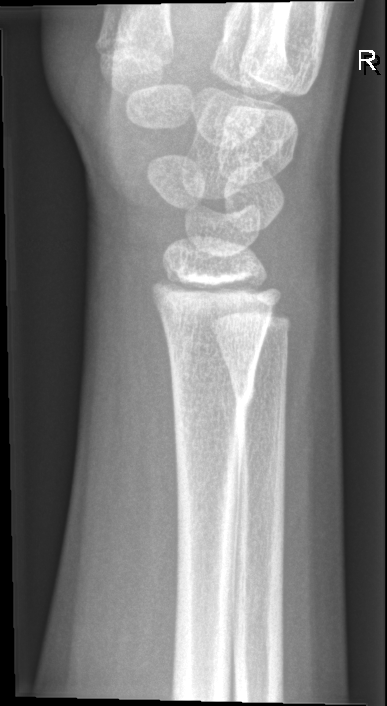 Lateral view · R wrist radiograph · pediatric patient (female, age 8.9) · index exam
Fx — (left=168, top=366, right=257, bottom=424).
AO code 23r-M/2.1.